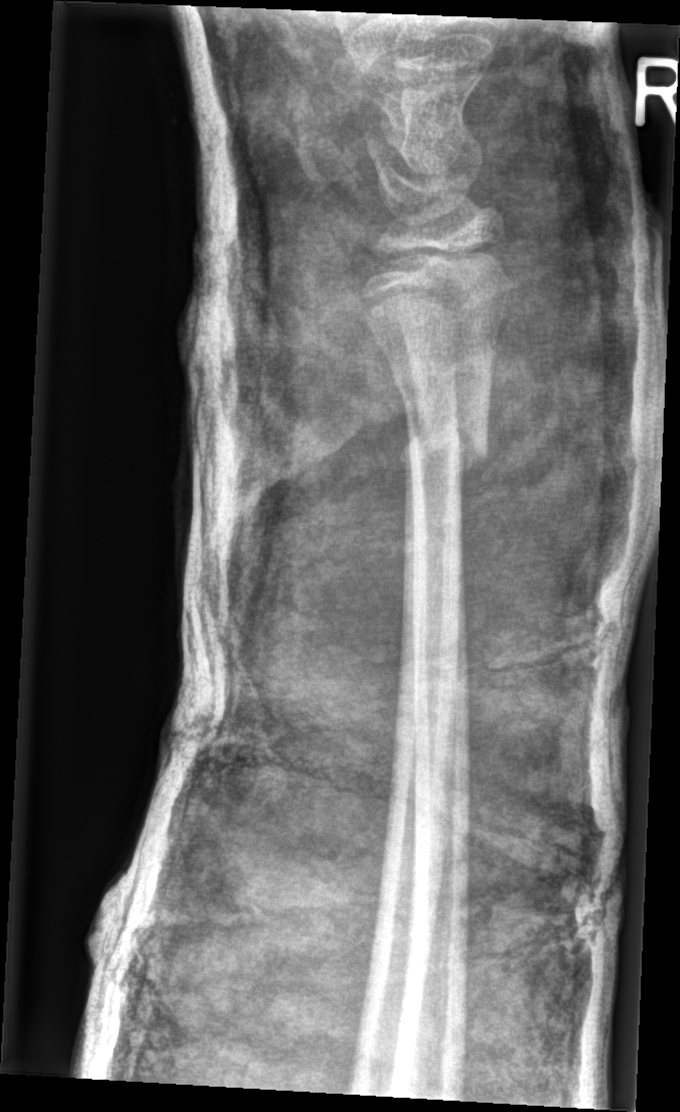
Lat view; Rt wrist XR; 680 x 1112 px —
• Pixel coordinates, top-left origin, xyxy.
• AO/OTA classification: 23r-M/3.1; 23u-M/2.1.
• Fracture: 399,414,493,476.